Lt wrist X-ray · 7.8-year-old male · image size 435x964:
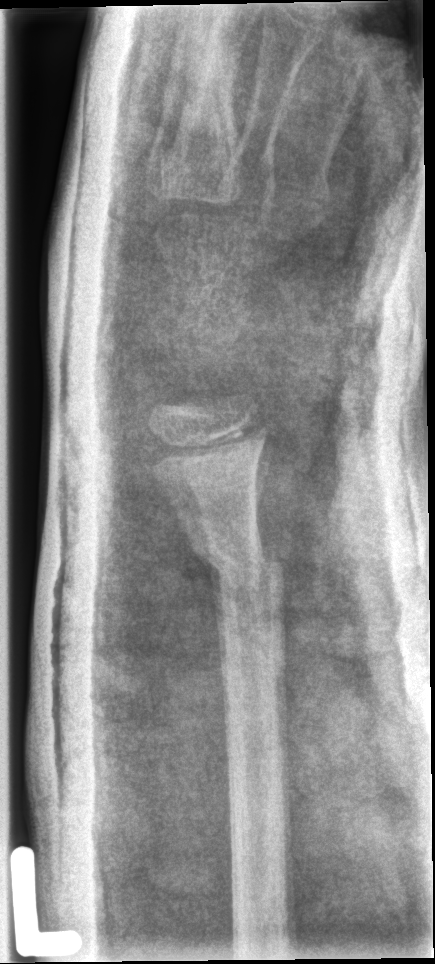 Findings: Fx — (185, 524, 287, 587).